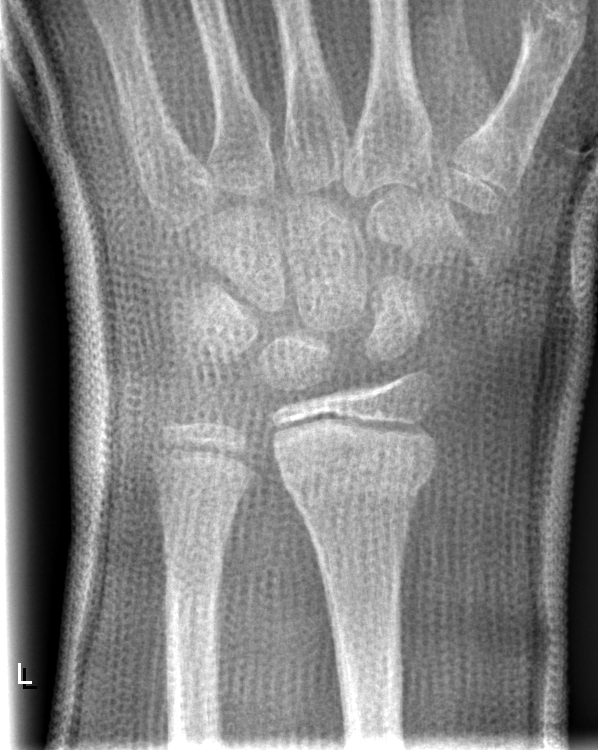
Left wrist plain film | PA projection | 8.9y M | imaged through cast.
  ao: 23r-M/3.1; 23u-M/2.1
  fracture: 1 @ <276,439>-<443,514>